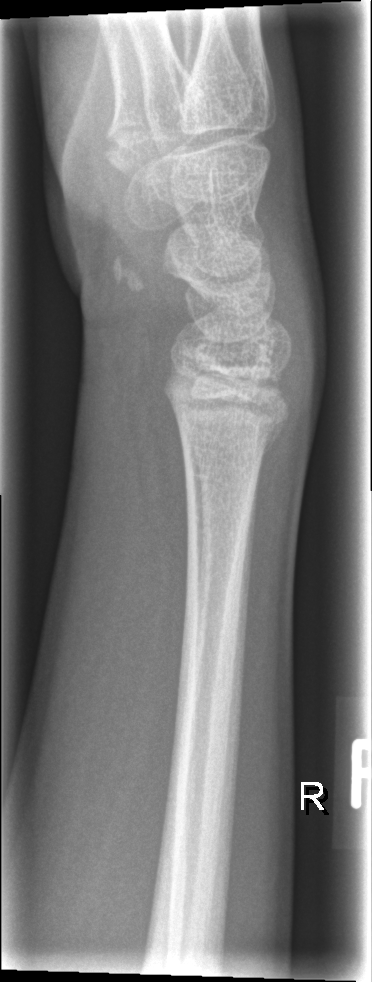
Lat projection | right wrist XR | pediatric patient (girl, age 11) | index exam
(coordinates are [x1, y1, x2, y2] in image pixels)
bone fracture = bbox(166, 373, 292, 456)